PA projection, L wrist plain film, 10.9y F, index exam: 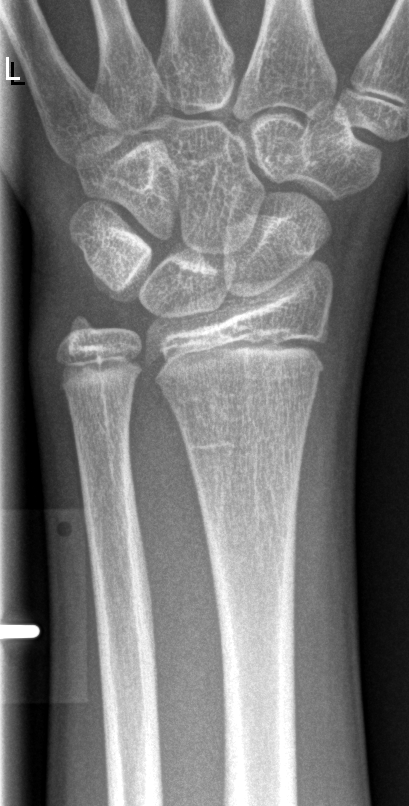
Bone fracture = none labeled